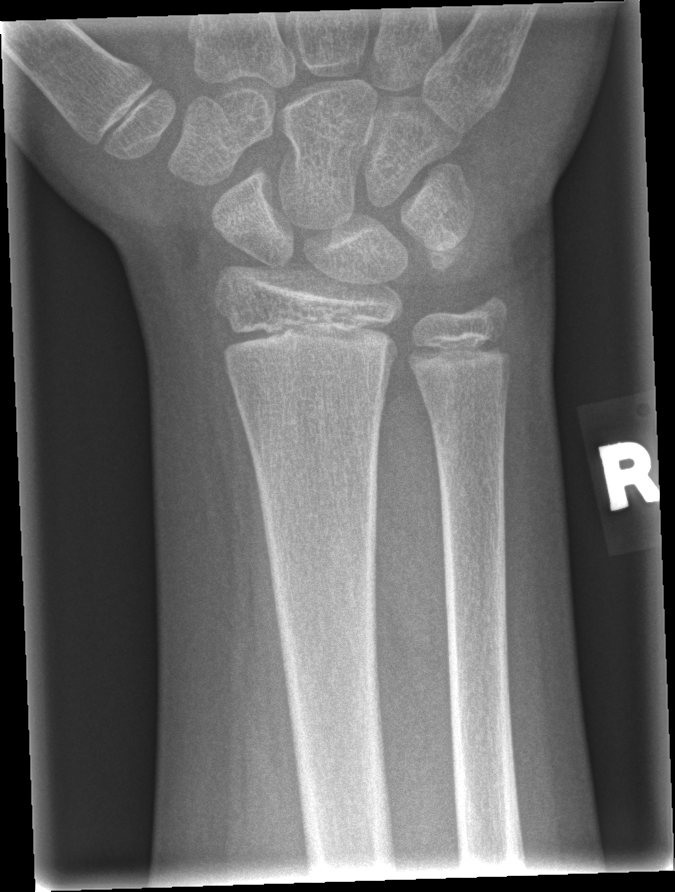
PA/AP, R wrist XR, image size 675x892 —
Q: Locate any fractures.
A: No fracture bounding box